Right wrist plain radiograph of the wrist | lat | presentation radiograph.
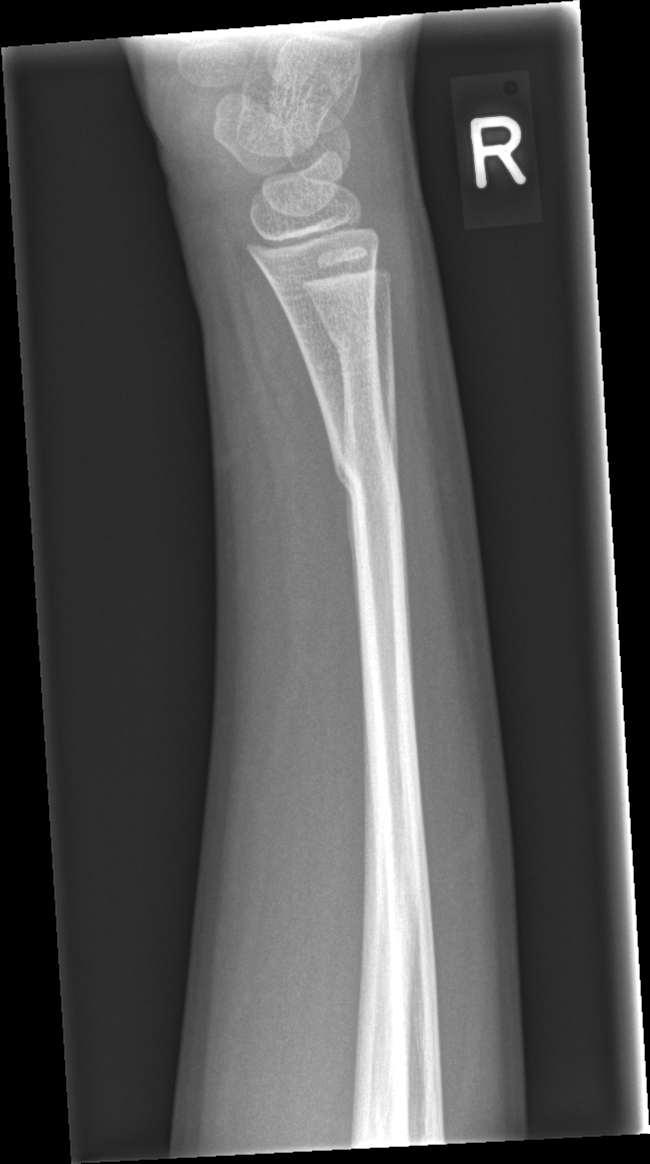
(coordinates are [x1, y1, x2, y2] in image pixels)
Fracture = (left=324, top=426, right=408, bottom=533); (left=315, top=306, right=401, bottom=371)